Rt wrist plain film · PA/AP projection · boy, 9.2 yo · image 77.6 mm wide —

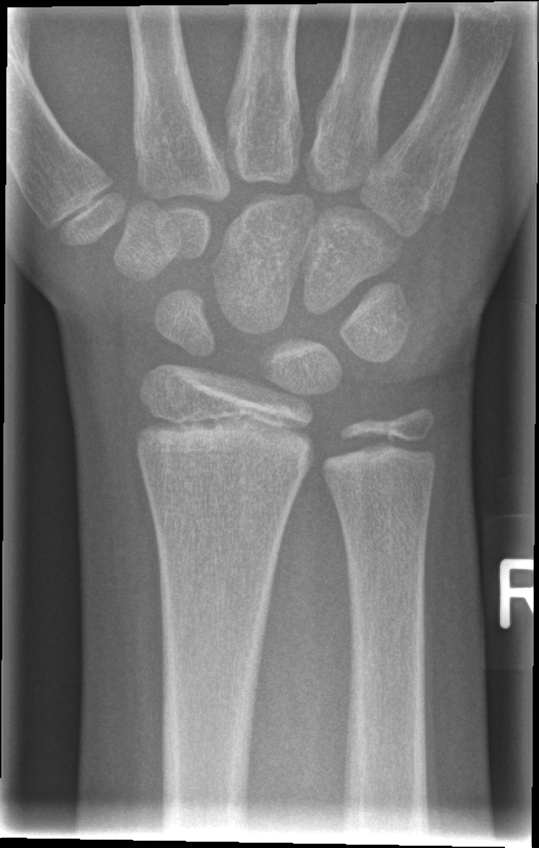 FINDINGS: No fracture bounding box.